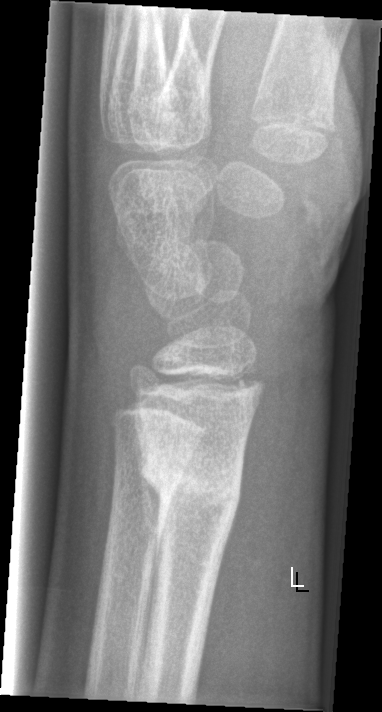
Left wrist plain film; lateral view; pediatric patient (male, age 10.6) —
Findings: (boxes as x1,y1,x2,y2 (top-left / bottom-right, pixel units)) One Fx at 136 425 244 523. AO code 23r-M/3.1.